L wrist radiograph · lat projection · follow-up —
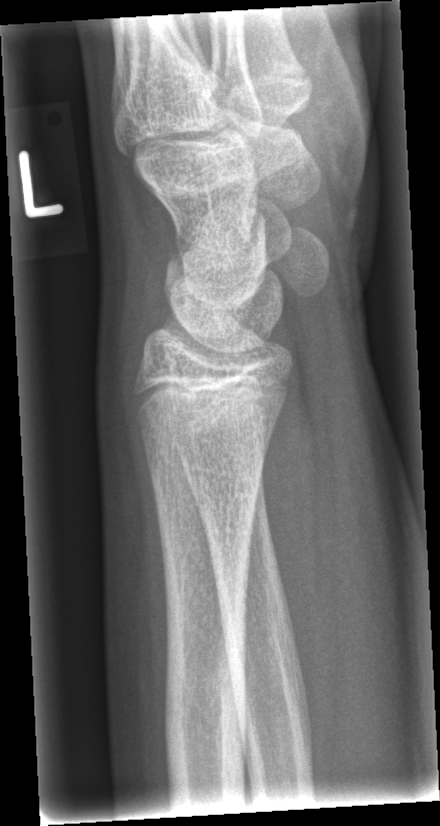

(bounding boxes in image-pixel xyxy)
Fx: 1 @ <160,653>-<250,756>